Rt wrist XR; lateral view; 10.7y M; initial study
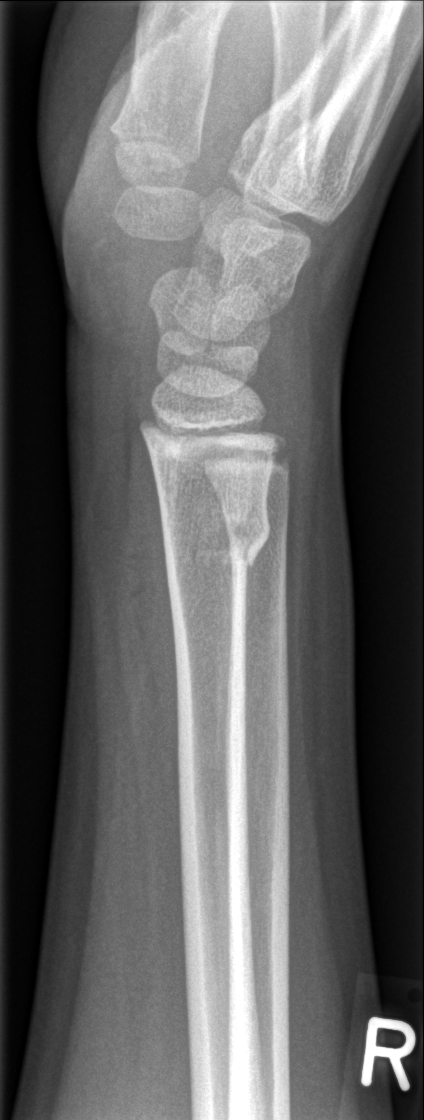
- Bounding boxes in image-pixel xyxy.
- Fracture classified AO/OTA 23r-M/2.1.
- Fx — (157, 497, 274, 574).
- Pronator sign identified at (121, 406, 181, 775).